Right wrist radiograph · frontal view —
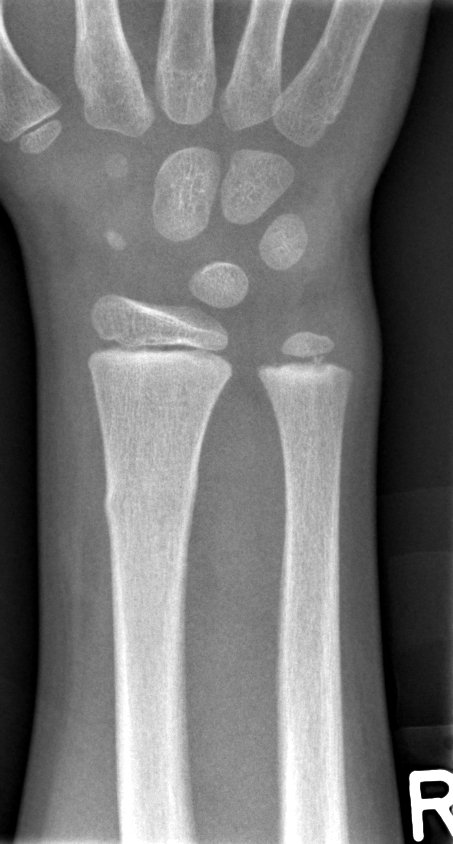 Bounding boxes in image-pixel xyxy.
One bone fracture at 101 460 201 540.
Fracture classified AO/OTA 23r-M/2.1.